Lat · R wrist radiograph · age 3.9 y, boy · in cast · 457 by 774 pixels.

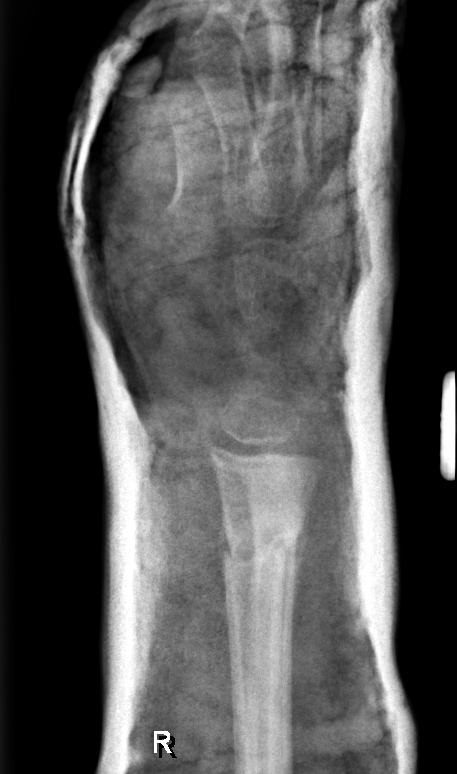 AO/OTA classification: 23r-M/3.1; 23u-M/2.1. One fracture at [220, 517, 306, 574].